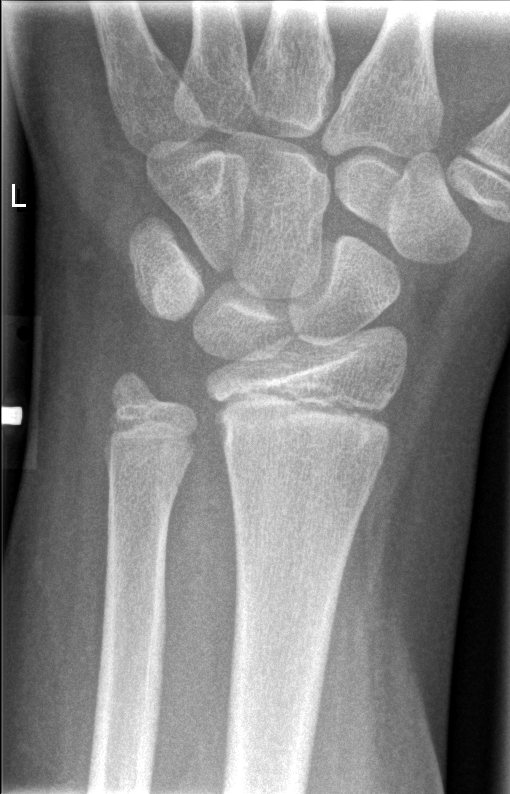

L plain radiograph of the wrist; frontal projection; acquired on Siemens
Q: Any fracture seen?
A: No Fx annotated